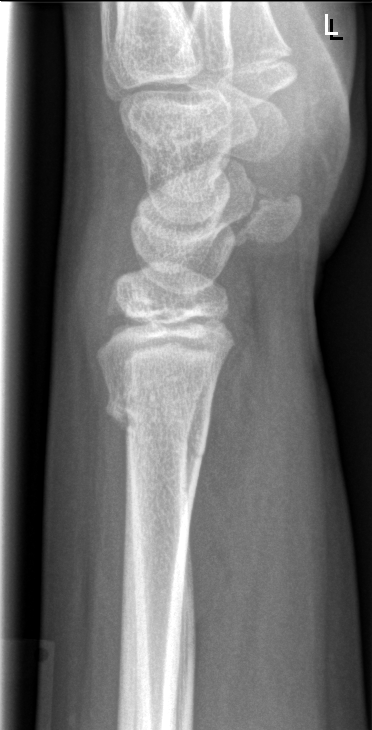
Left wrist X-ray | lateral view | girl, 9.4 yo | presentation radiograph | 372x730:
Fracture identified at [x1=102, y1=385, x2=213, y2=466]. One pronator quadratus fat-pad sign at [x1=187, y1=319, x2=270, y2=684].